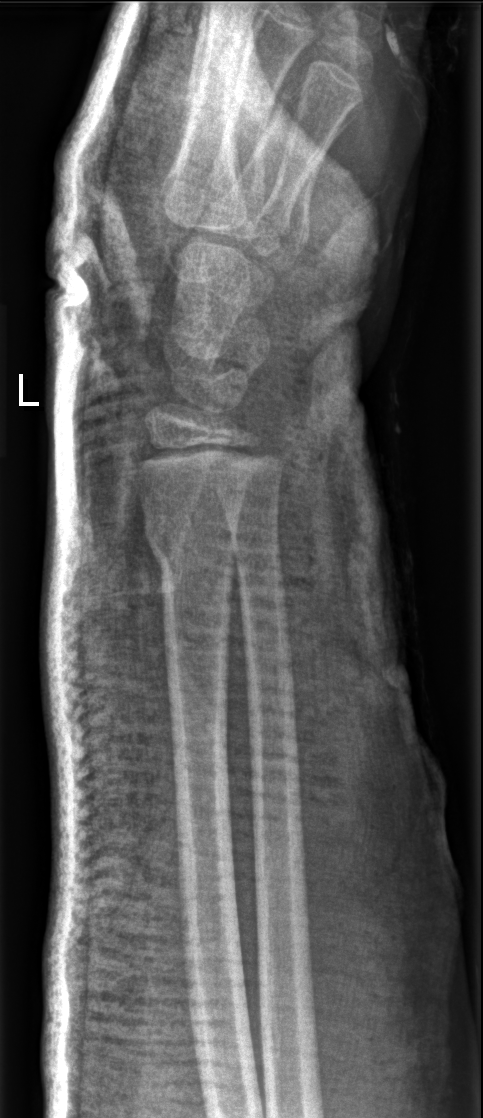

L plain radiograph of the wrist, lat, age 7.1 y, female, subsequent exam, in cast, 483x1118:
Fracture identified at (138, 518, 239, 591).
AO code 23r-M/3.1.